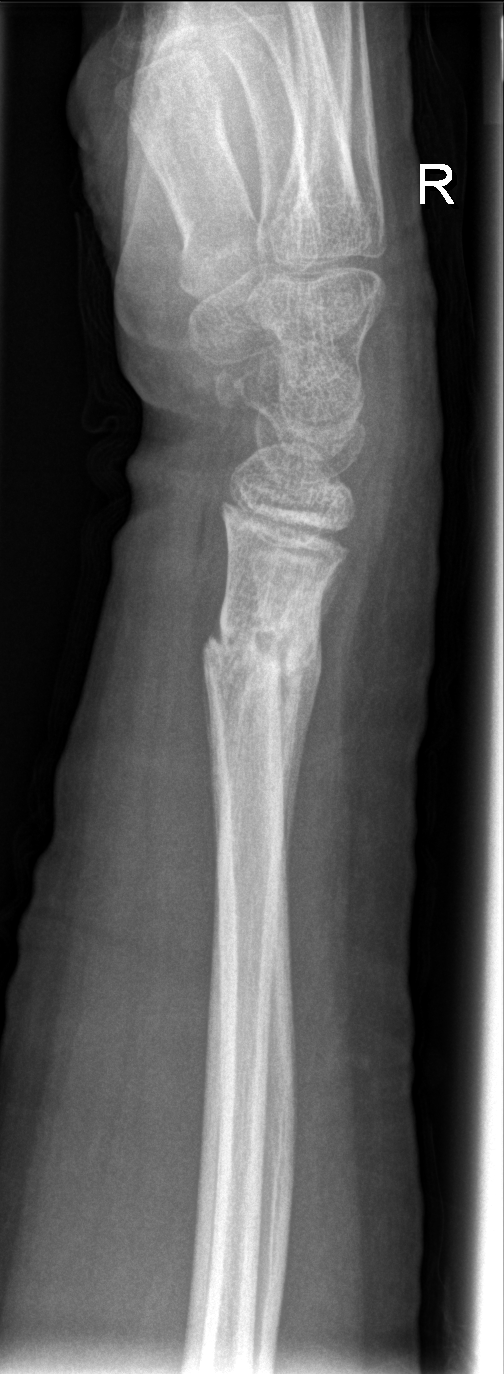

R wrist plain film, lat view, 504x1374.
One bone fracture at (197, 605, 321, 692).
Decreased bone density (osteopenia).
Periosteal reaction — (282, 637, 321, 868).